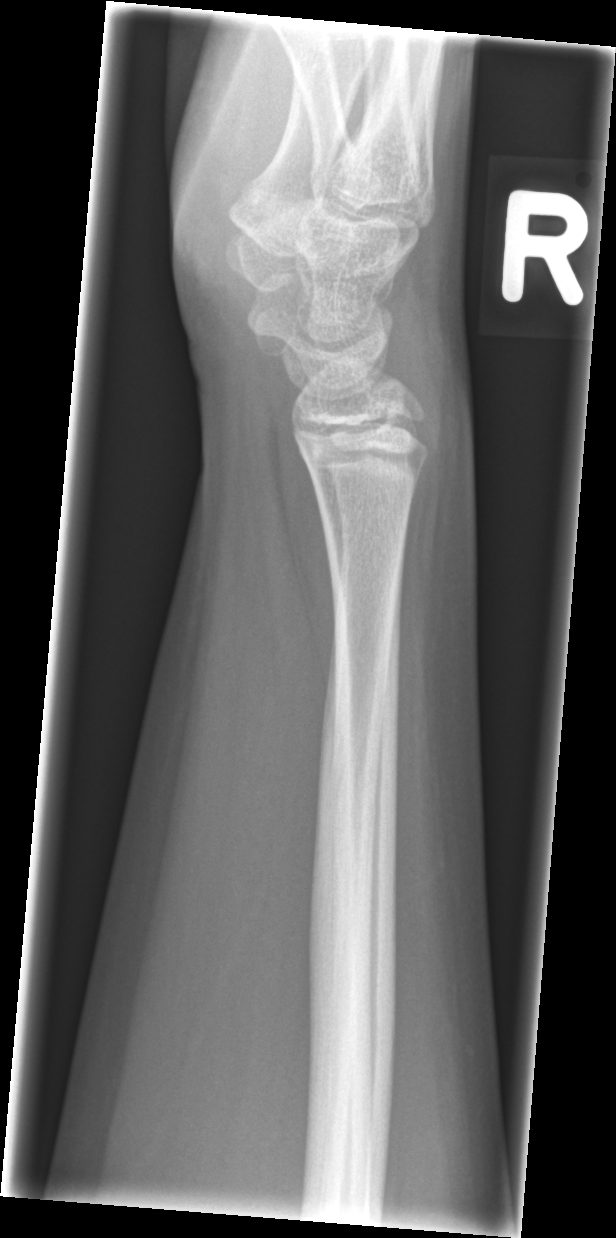

Right wrist plain film · lat · 10.6-year-old female · equivocal findings.
fracture: none labeled